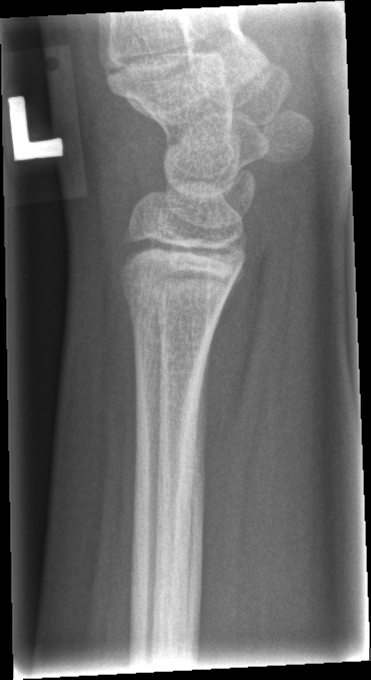

Left wrist X-ray; lateral view; 10.1-year-old female; image size 371x680:
Pixel coordinates, top-left origin, xyxy.
One fracture at 115,269,231,327.
AO code 23r-M/2.1.